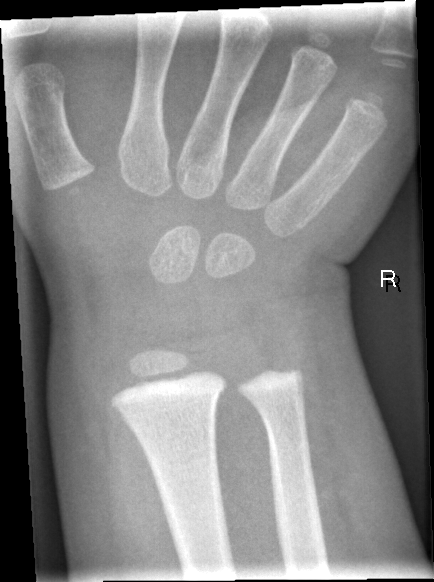
PA/AP view | right wrist plain film | 2.3-year-old girl | presentation radiograph | equivocal findings | image 62.5 mm wide —
Findings: No fracture bounding box.